Lat view, left wrist radiograph, 10.5-year-old boy:
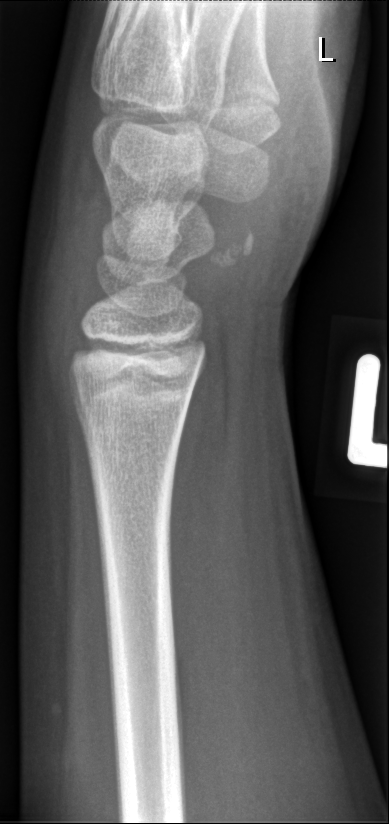
No fracture annotation.